Lateral, L pediatric wrist radiograph, age 10.5 y, boy:

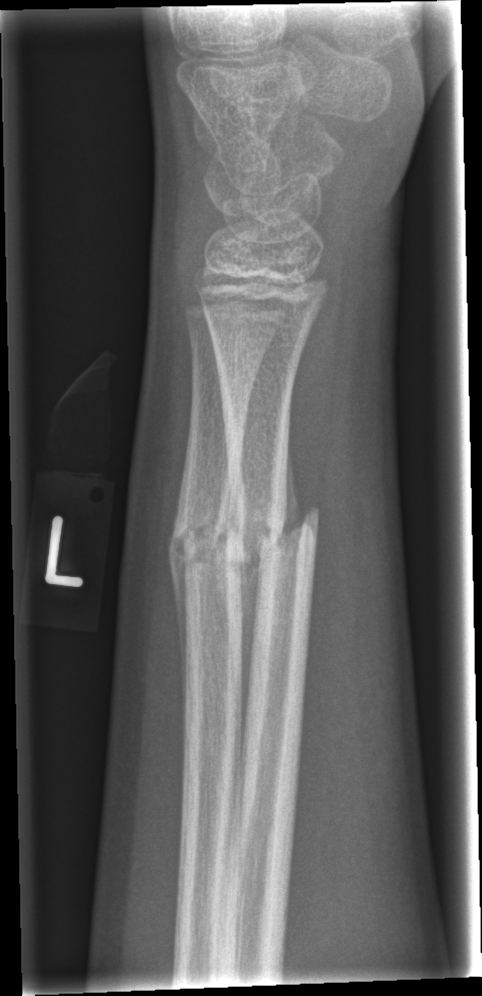 Findings: Decreased bone density (osteopenia). Fracture classified AO/OTA 22-D/4.1. One Fx at 162 490 336 594. Periosteal thickening: 167 501 188 707
  283 460 303 538.